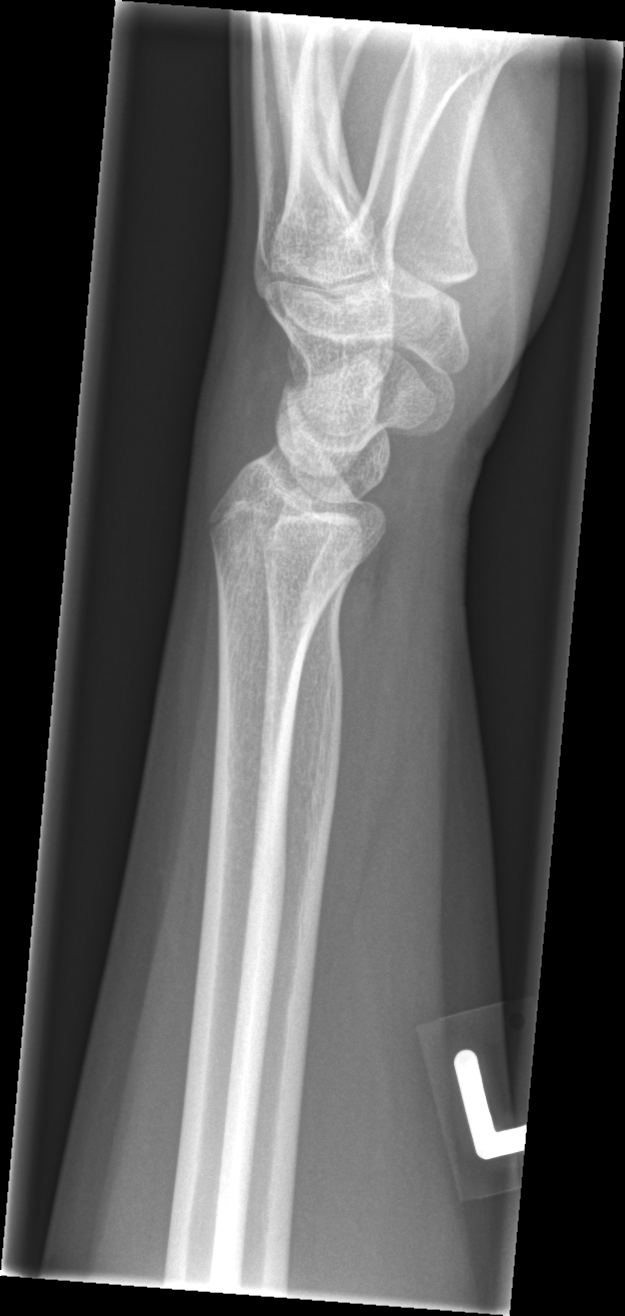
Lt plain radiograph of the wrist; lat view; 15.8-year-old female —
- Fx: none.